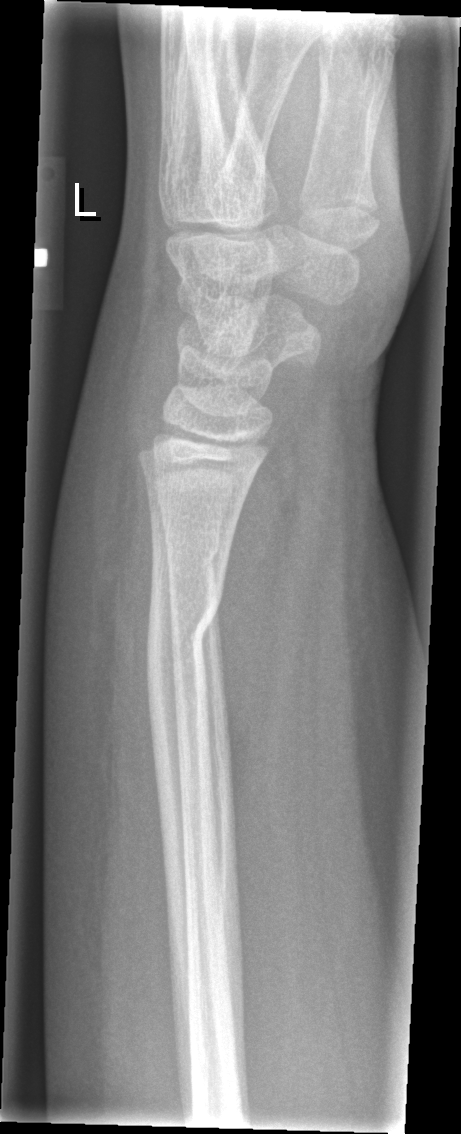
L wrist X-ray, lateral projection, 8.6y F, image width 66.4 mm.
* AO code 23-M/2.1.
* Pronator sign identified at 216,431,296,816.
* Fracture: 141,581,225,687; 162,529,221,582.